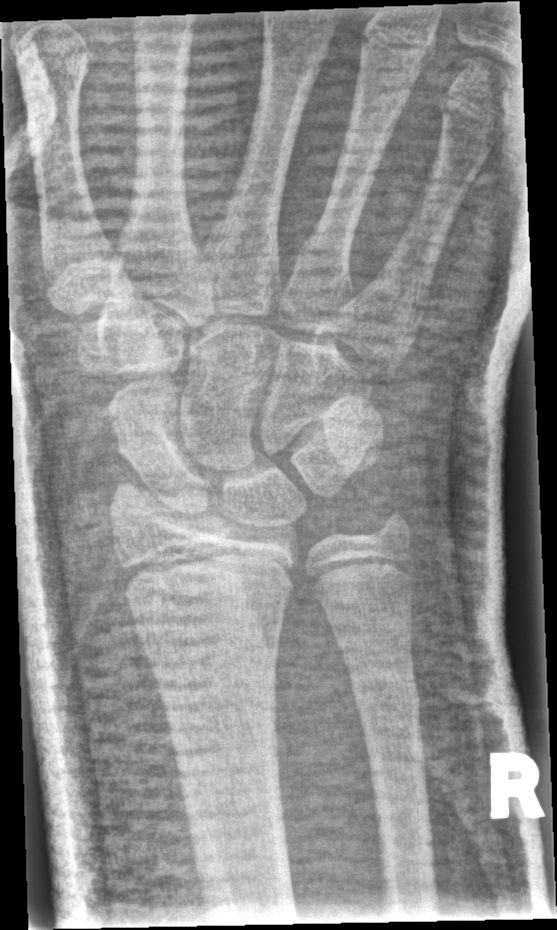 R pediatric wrist radiograph, PA/AP, subsequent exam, in cast, detector: Siemens:
• Fx identified at 346 664 425 732.
• AO code 23r-E/2.1; 23u-M/2.1.